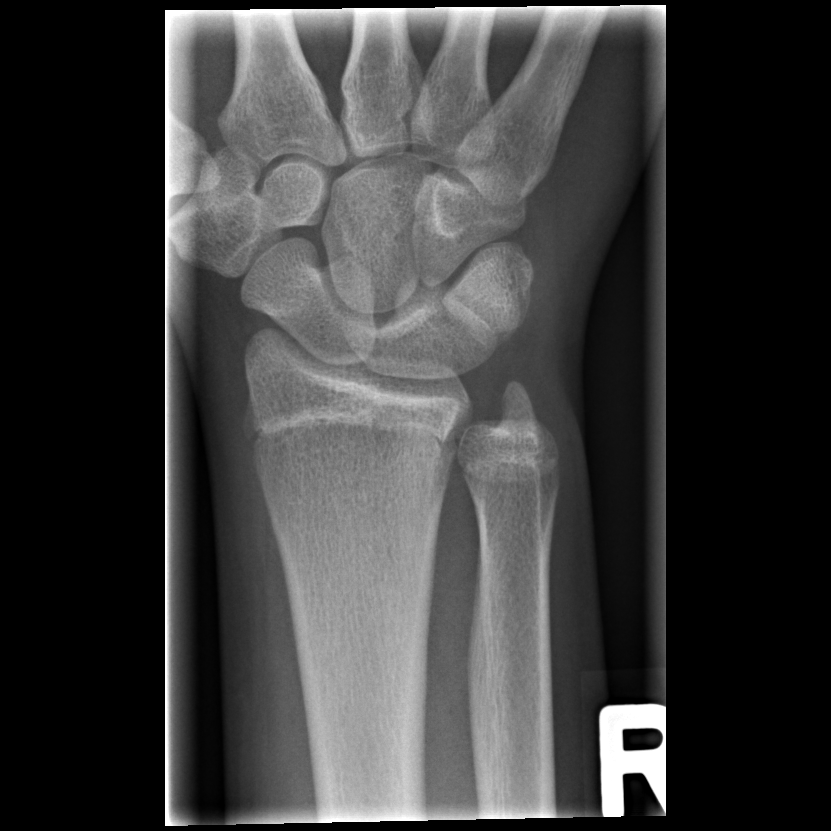 PA projection; right wrist X-ray; 14y F; detector: Agfa; 831 x 831 px
No fracture annotation.